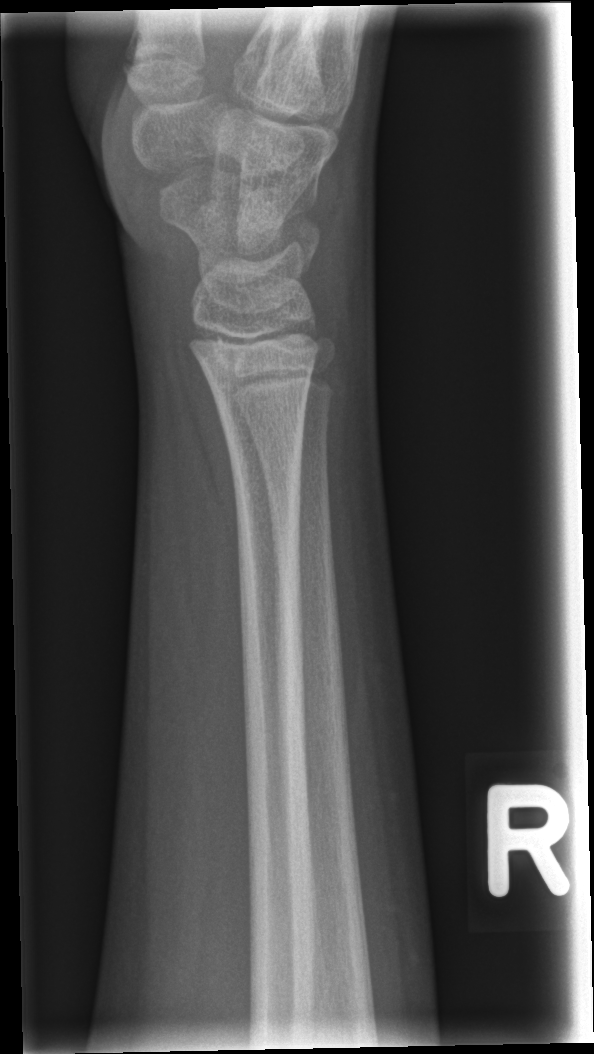
Right plain radiograph of the wrist | lat projection | image 85.5 mm wide:
Fx: none labeled